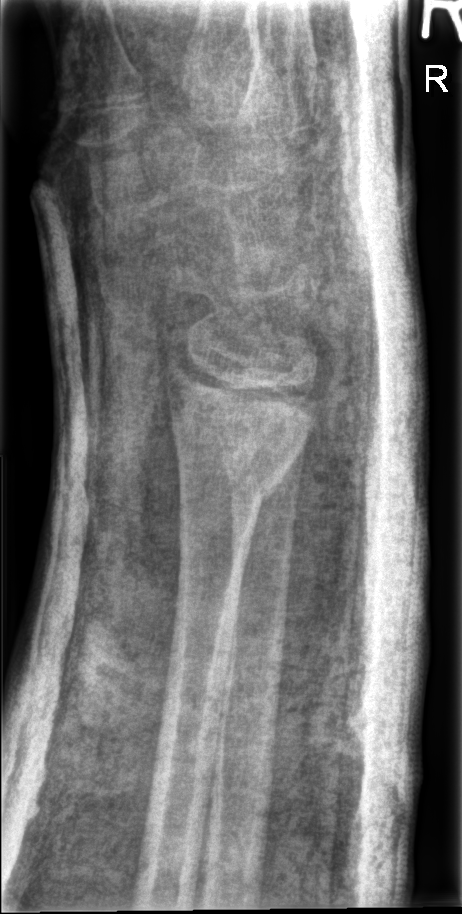 Lat; R wrist XR; follow-up; imaged through cast; acquired on Siemens —
(pixel coordinates, top-left origin, xyxy)
AO code = 23r-M/2.1
Fracture = 1 @ (left=169, top=425, right=300, bottom=517)